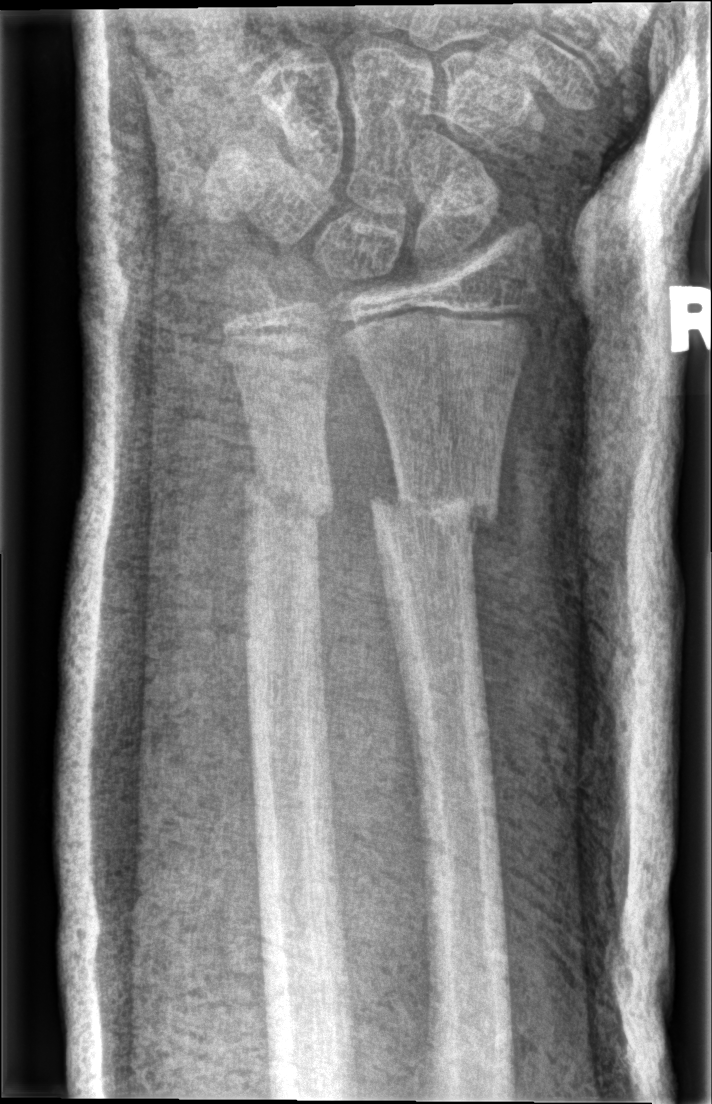 PA/AP projection | right wrist plain film | 12.9-year-old boy | cast in situ | image width 102.5 mm —
FINDINGS: Fx identified at [x1=366, y1=472, x2=502, y2=553]; [x1=240, y1=466, x2=341, y2=540].